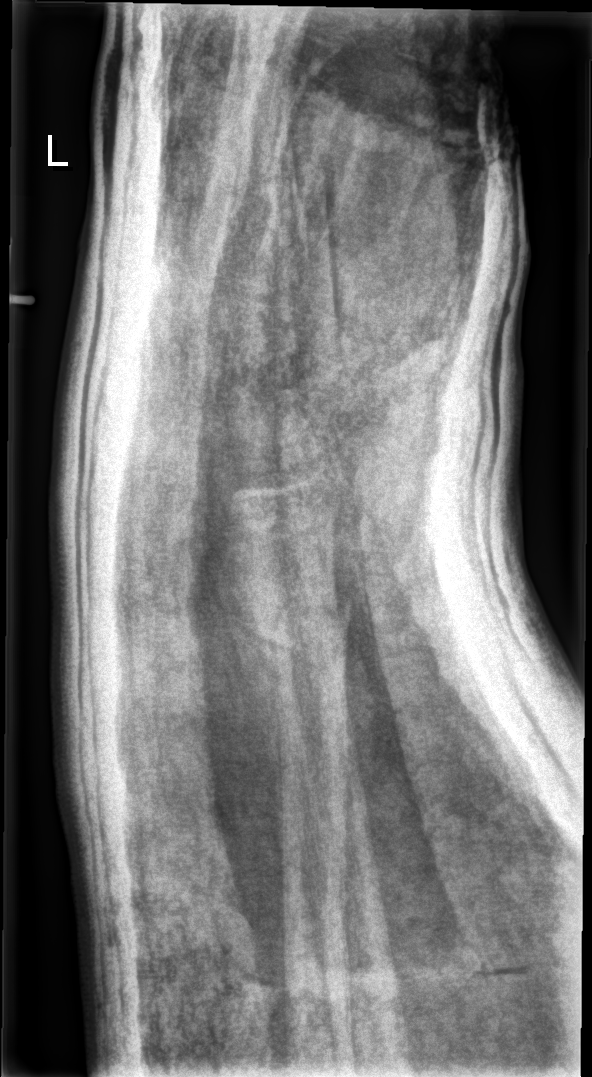
Lt wrist radiograph · lateral view · 8.7y M · imaged through cast · Siemens · 592x1077.
* Pixel coordinates, top-left origin, xyxy.
* One Fx at 245,586,356,669.
* AO code 23-M/3.1.